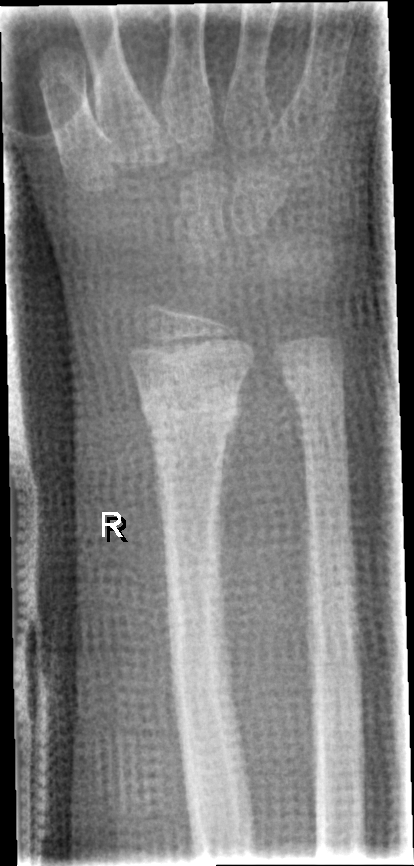
Frontal view; Rt wrist radiograph; cast in situ; Siemens:
Q: Any fracture seen?
A: Fx identified at (left=137, top=385, right=242, bottom=432) (left=280, top=364, right=348, bottom=410)
Q: What is the AO/OTA classification?
A: AO/OTA classification: 23-M/2.1